Lateral view · Lt plain radiograph of the wrist · age 13.5 y, male:
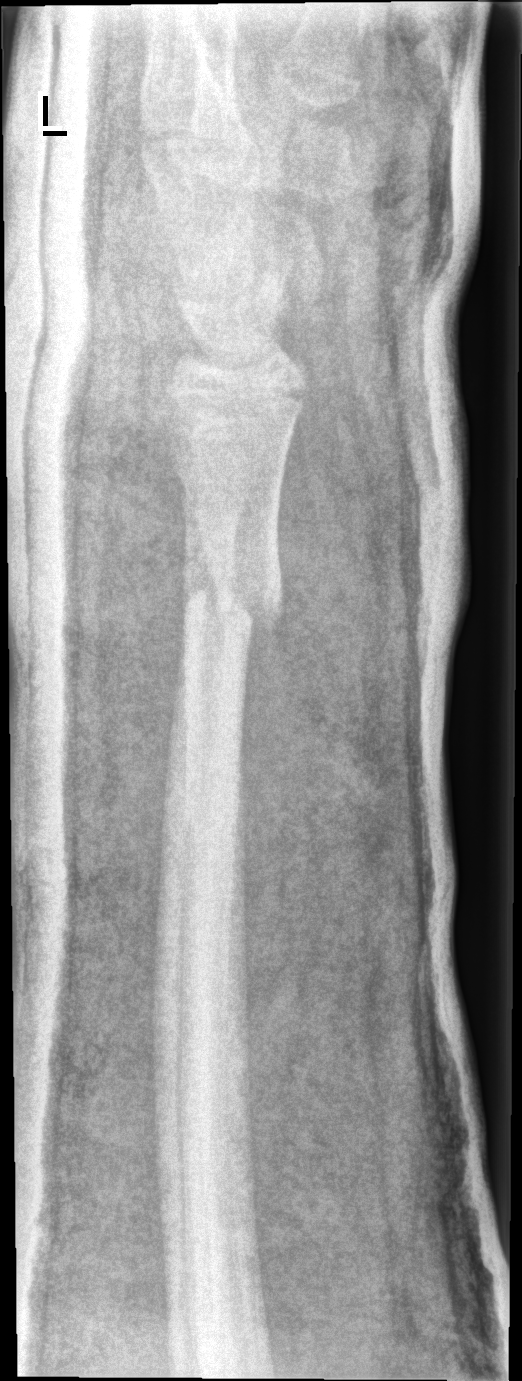 FINDINGS — Bone fracture identified at <172,574>-<285,639>.